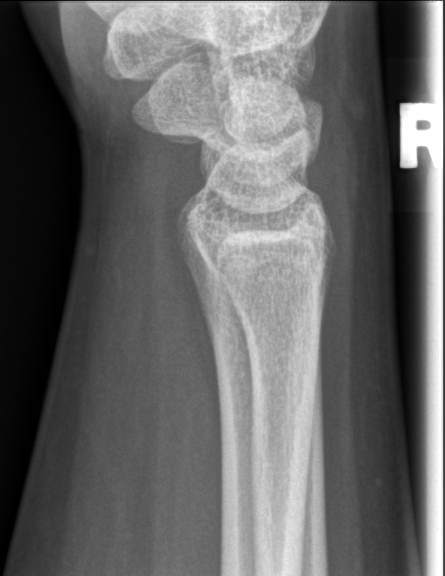 Lateral projection | right wrist radiograph | presentation radiograph | 445 by 576 pixels —
Fx: none.